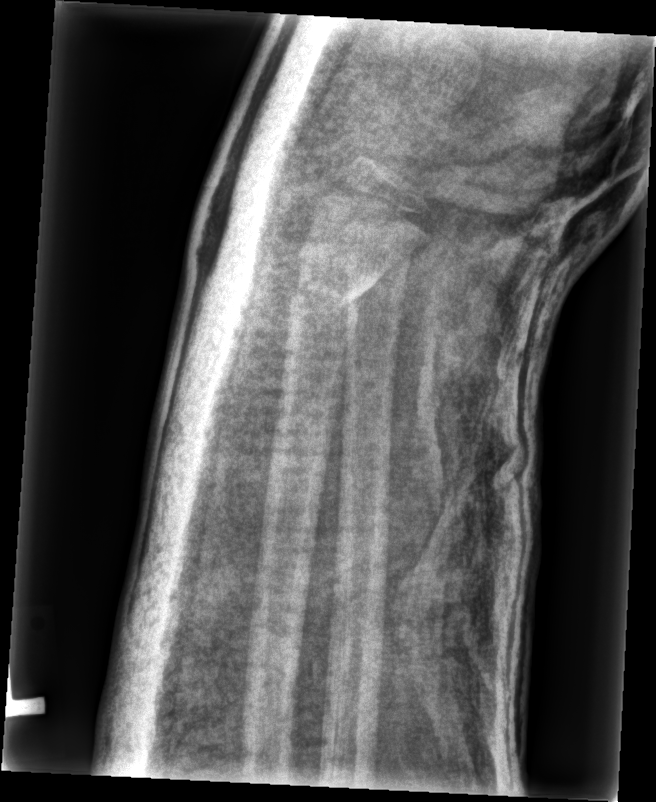
Lateral view; Lt wrist radiograph; cast in situ; image 94.5 mm wide; image size 656x802:
- Fracture classified AO/OTA 23r-M/3.1.
- One bone fracture at [x1=287, y1=254, x2=380, y2=323].